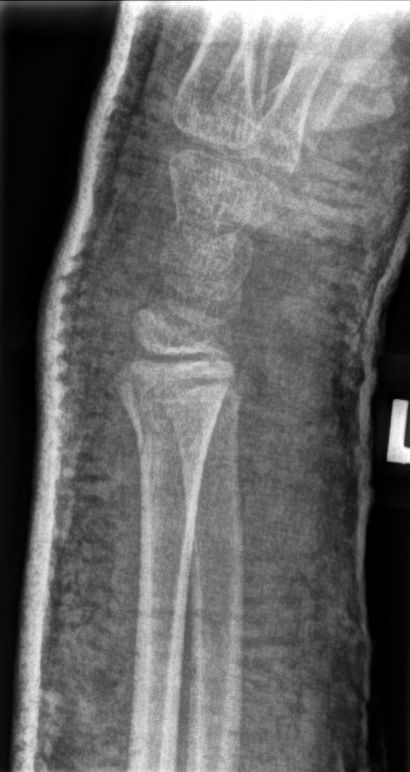

Left wrist plain film · lat view · cast in situ
Q: Is there a fracture?
A: Fracture identified at 125,395,222,461